Lat view | L wrist XR | 14.2y M | subsequent exam
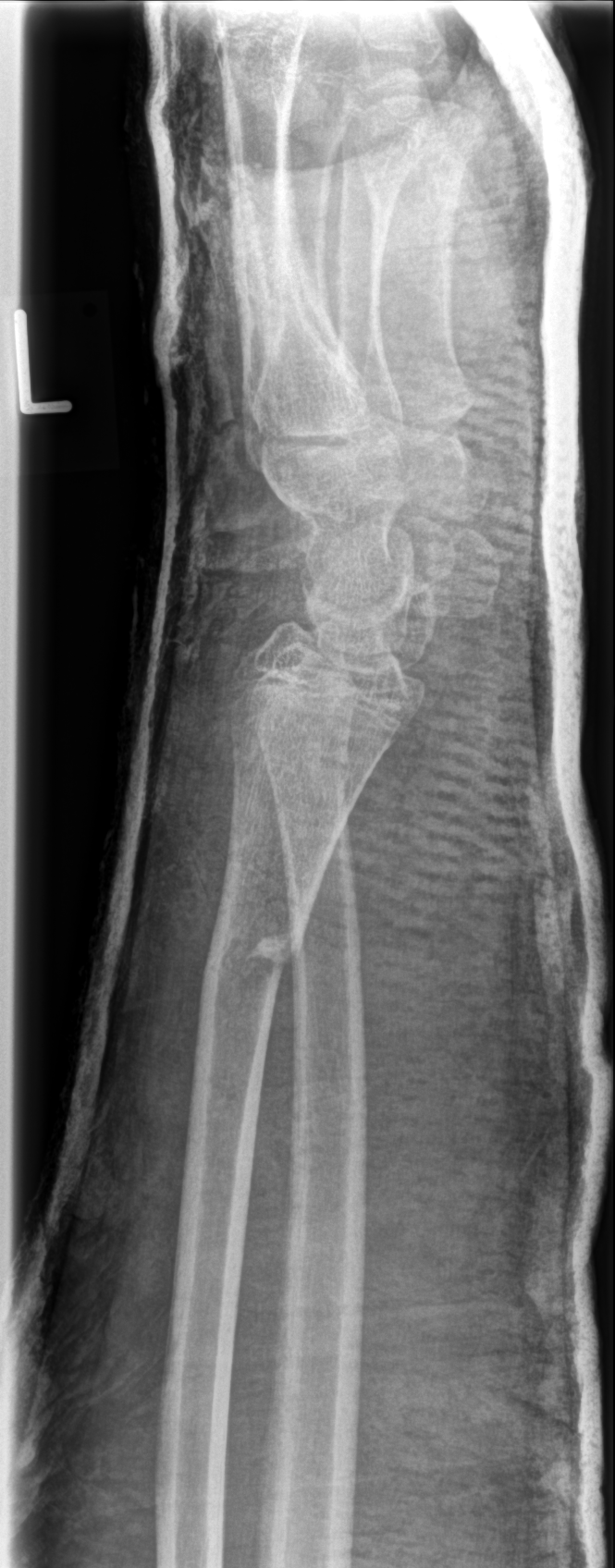 (coordinates are [x1, y1, x2, y2] in image pixels)
Fracture: (202, 914, 313, 1000) (254, 739, 359, 806)